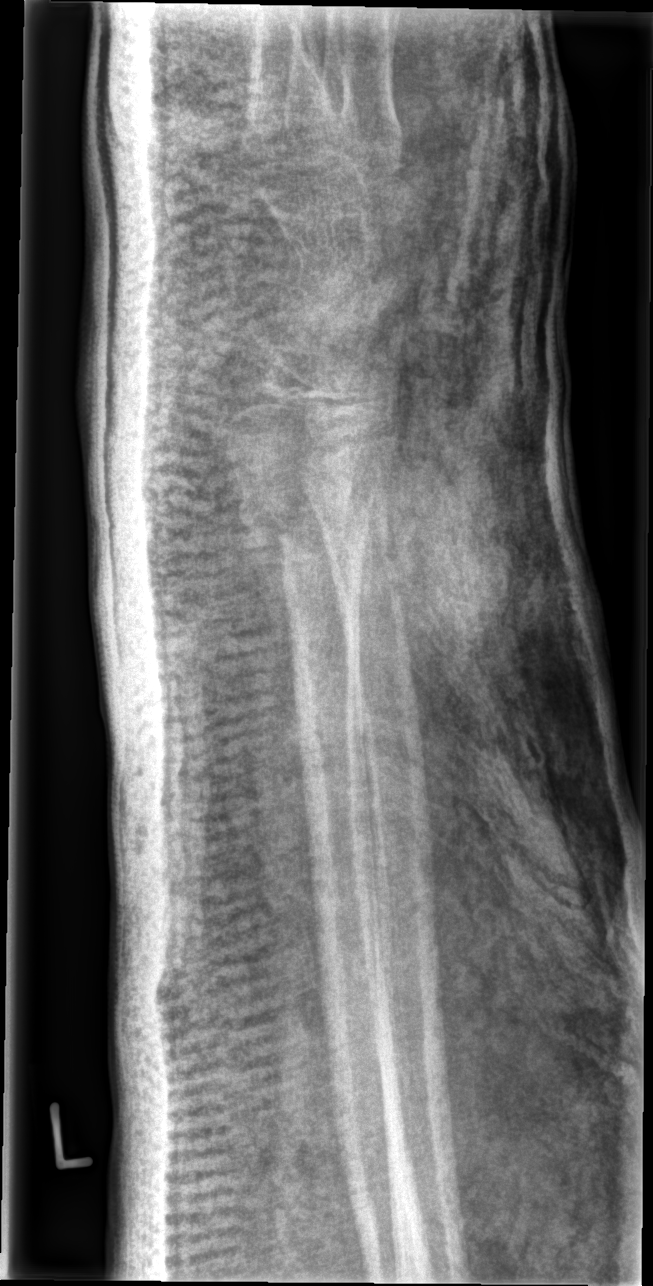
Lateral; left plain radiograph of the wrist; boy, 9.7 yo; follow-up study; in cast
(boxes as x1,y1,x2,y2 (top-left / bottom-right, pixel units))
fracture = 1 @ 233,475,374,597